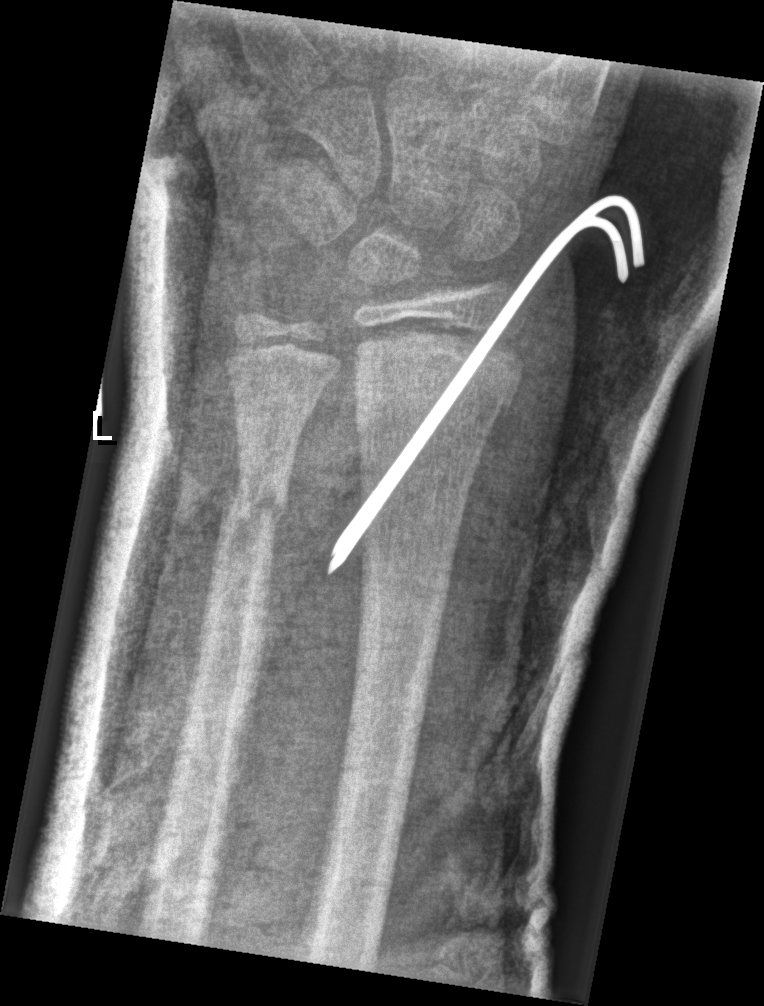 Lt wrist X-ray · posteroanterior view · 11.6-year-old boy · follow-up study · cast present · image 110.0 mm wide —
Bone fracture = bbox(346, 333, 528, 458) bbox(215, 460, 296, 559)
AO code = 23r-E/2.1; 23u-M/3.1; 23u-E/7
Metal = bbox(324, 193, 646, 577)